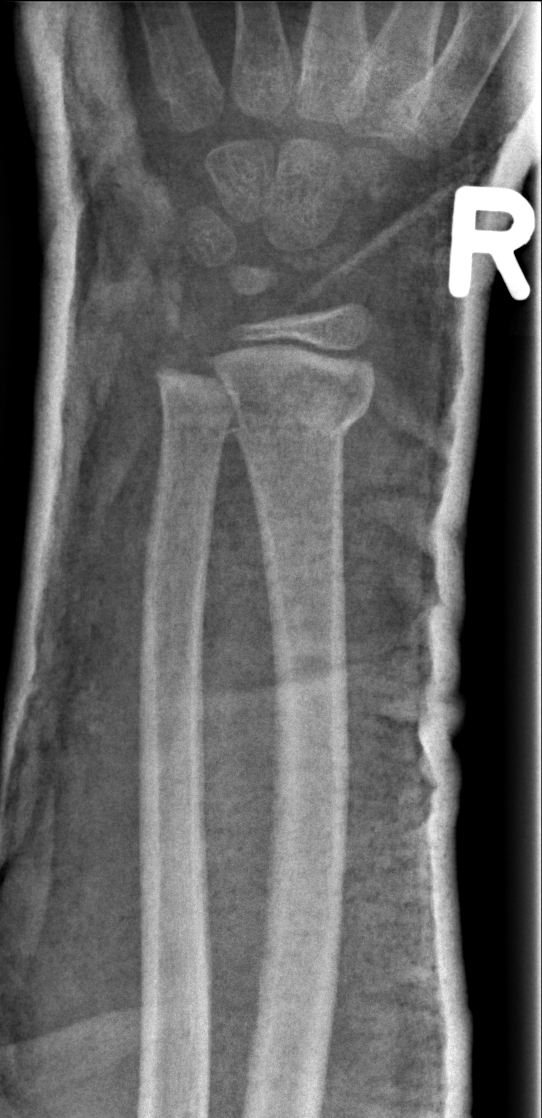
PA view · right wrist plain film · subsequent exam · cast present · 542 by 1118 pixels
Fx — [x1=227, y1=384, x2=376, y2=450].